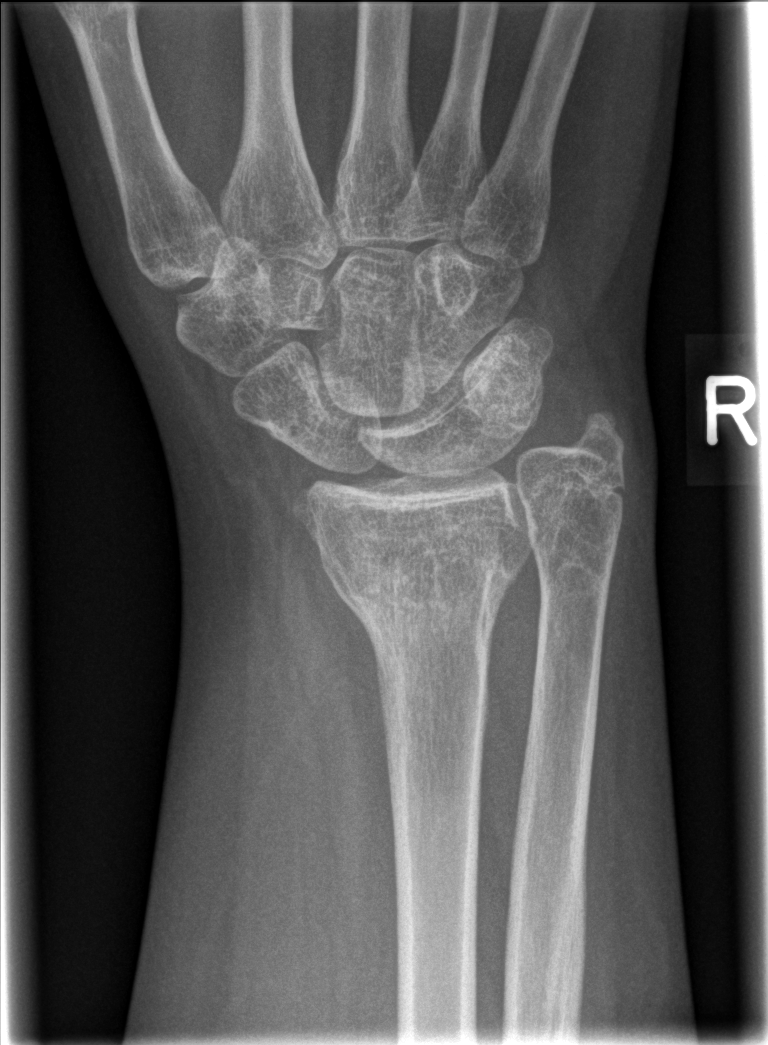 R wrist X-ray · frontal projection · girl, 15.3 yo · follow-up
FINDINGS: Two Fx at 318,531,529,634; 569,398,632,473. AO code 23r-M/3.1; 23u-E/7.